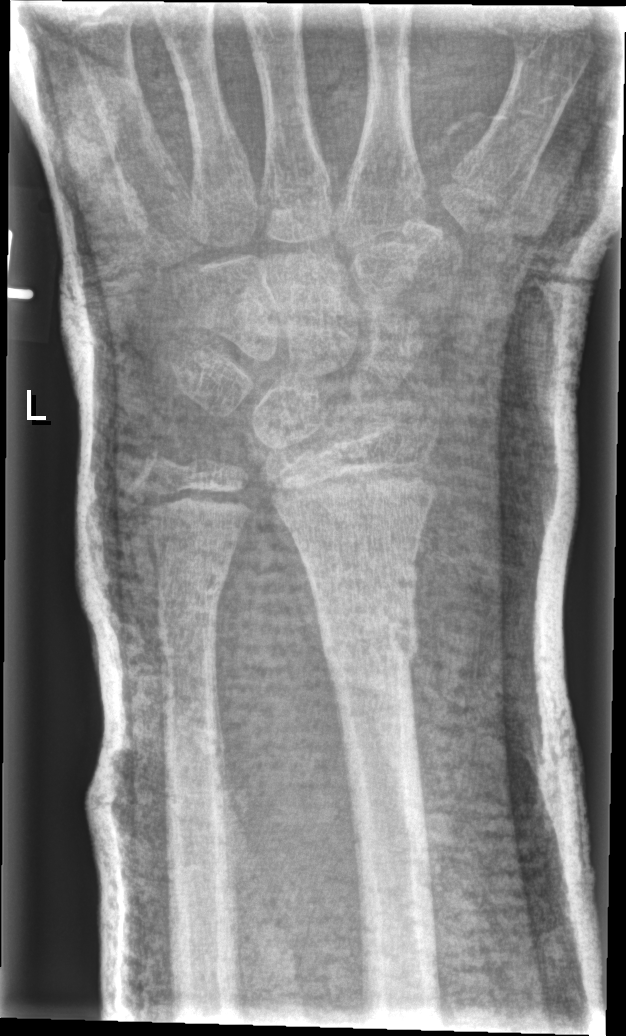
Left wrist plain radiograph of the wrist; frontal; 11-year-old boy; follow-up; cast present
Pixel coordinates, top-left origin, xyxy. Fx: <313,612>-<424,685> <153,570>-<228,634>. AO/OTA classification: 23r-M/3.1; 23u-M/2.1.